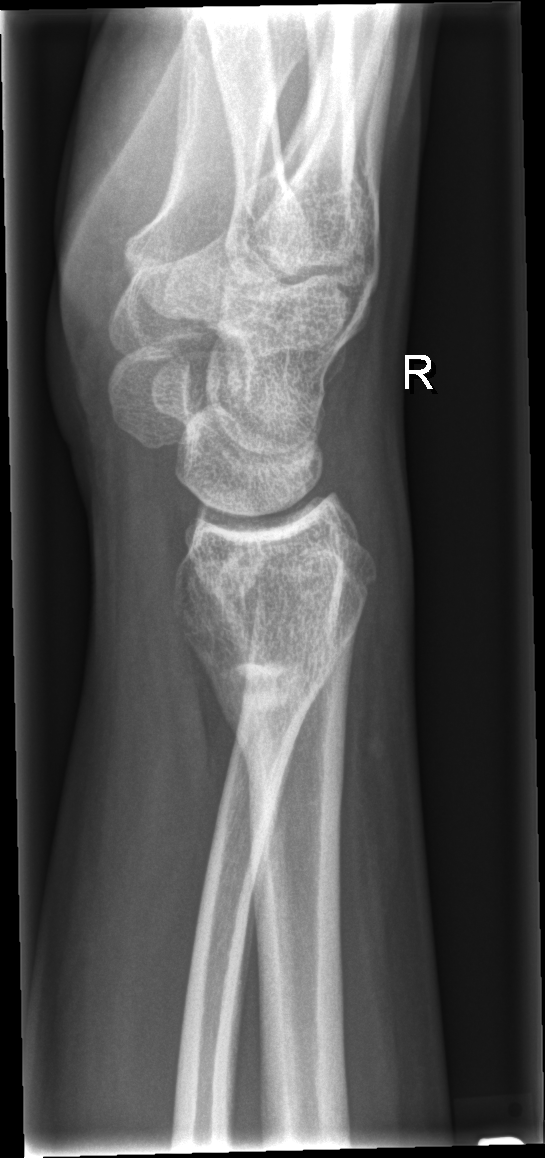

Lateral projection · right plain radiograph of the wrist · follow-up study · Siemens.
FINDINGS — No fracture bounding box. Bone anomaly — (left=202, top=641, right=321, bottom=719).